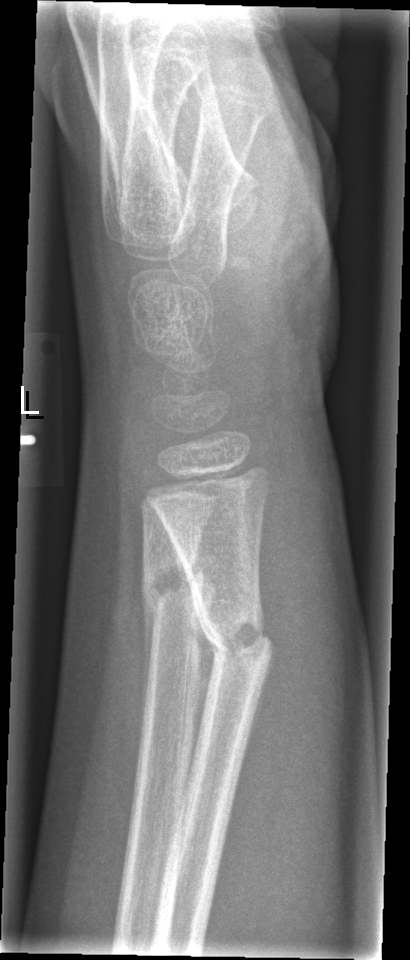
Left wrist X-ray · lat view · 5.2y M · follow-up:
Fx: (left=198, top=605, right=276, bottom=677); (left=138, top=553, right=211, bottom=621). Periosteal new bone — (left=169, top=530, right=217, bottom=783) (left=142, top=584, right=159, bottom=748). AO code 23-M/3.1. Decreased bone density (osteopenia).